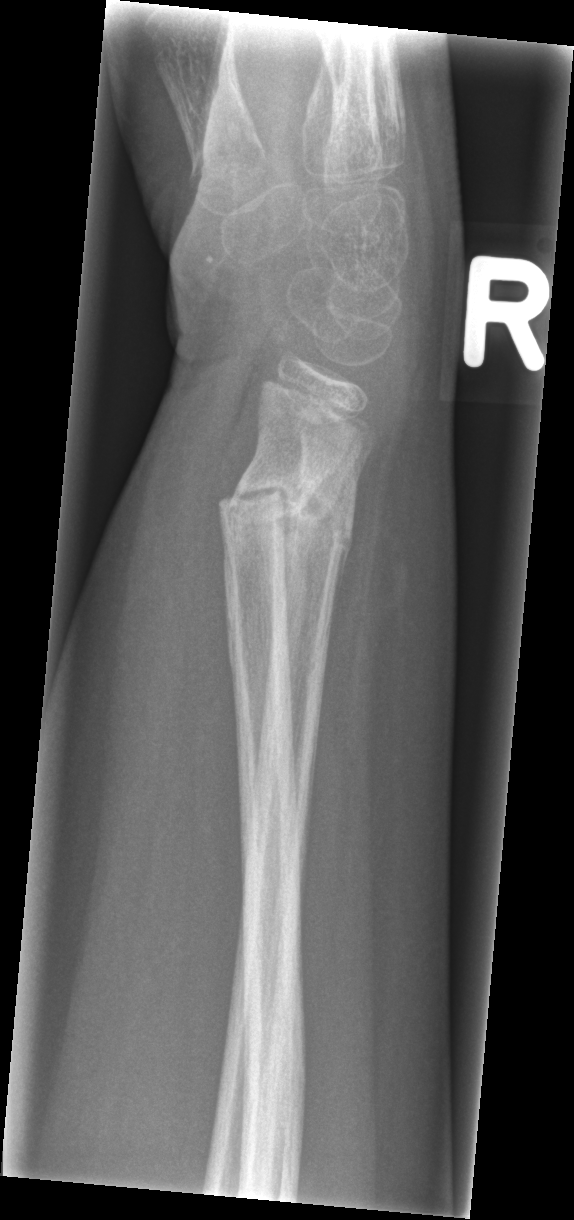
Lateral view · Rt wrist radiograph · 8.4-year-old boy.
(bounding boxes in image-pixel xyxy)
Q: Any fracture seen?
A: Two Fx at (271, 485, 352, 583); (223, 461, 301, 544)
Q: Is there osteopenia?
A: Decreased bone density (osteopenia)